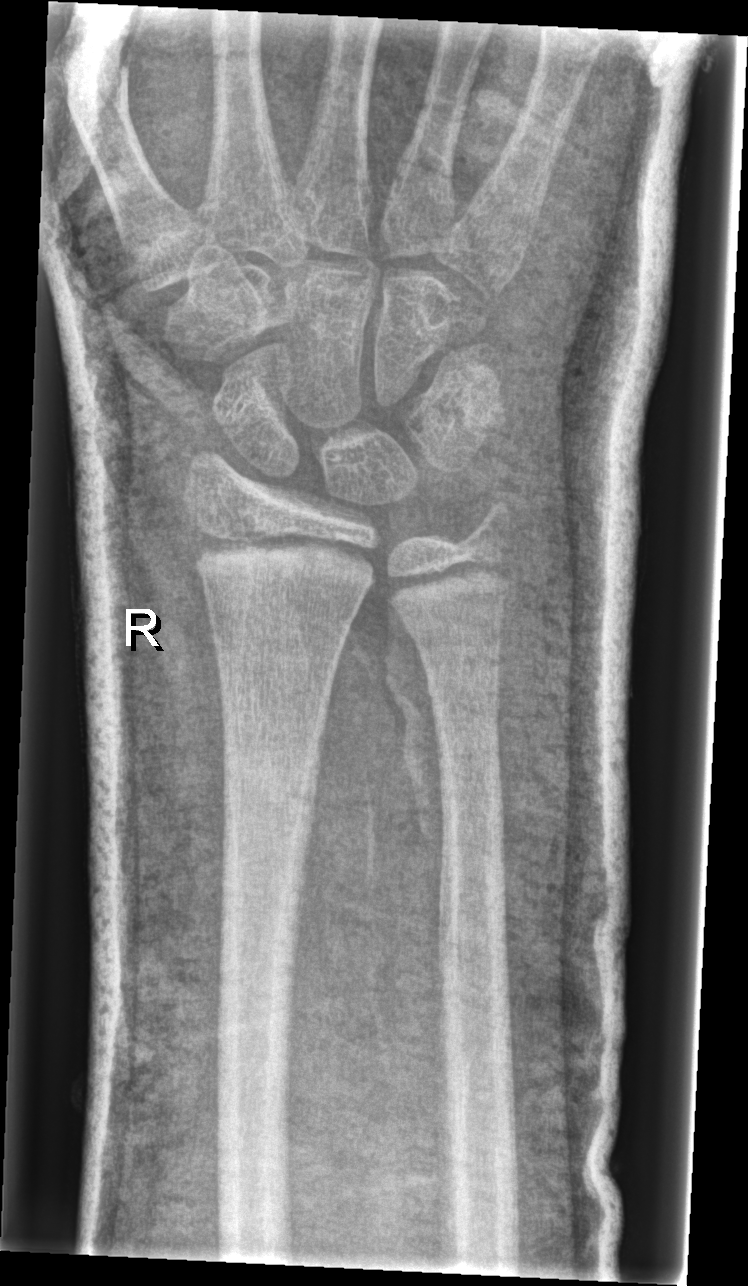 Posteroanterior view · right wrist X-ray · image 107.7 mm wide
FINDINGS — Bone fracture — 190,526,379,594. AO/OTA classification: 23r-E/2.1;  23u-E/7.